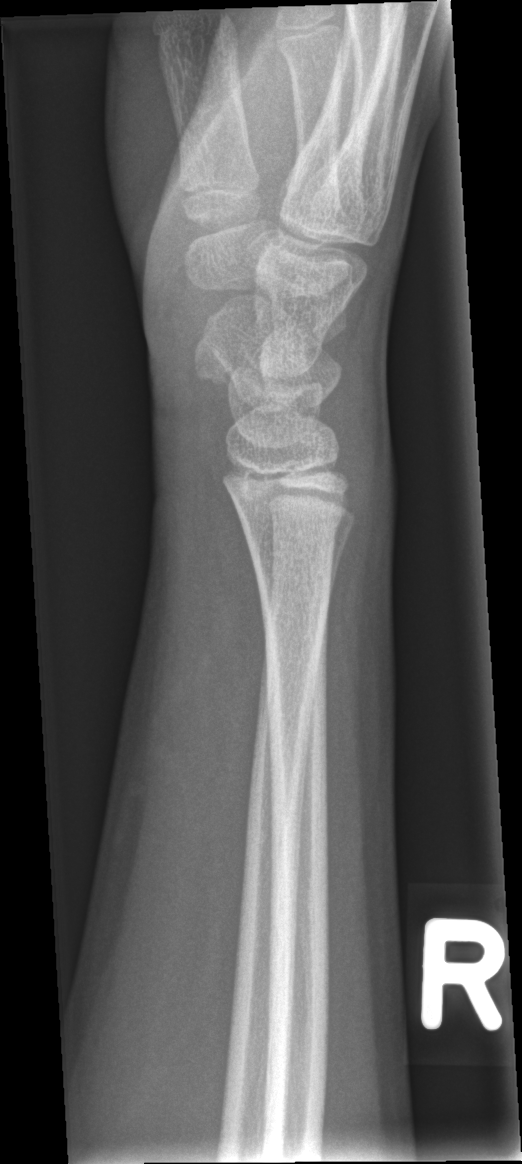

Lateral view; right wrist XR; presentation radiograph; detector: Siemens —
{
  "_coords": "boxes as x1,y1,x2,y2 (top-left / bottom-right, pixel units)",
  "ao": "23r-M/2.1",
  "fracture": "1 @ <234,488>-<350,555>"
}